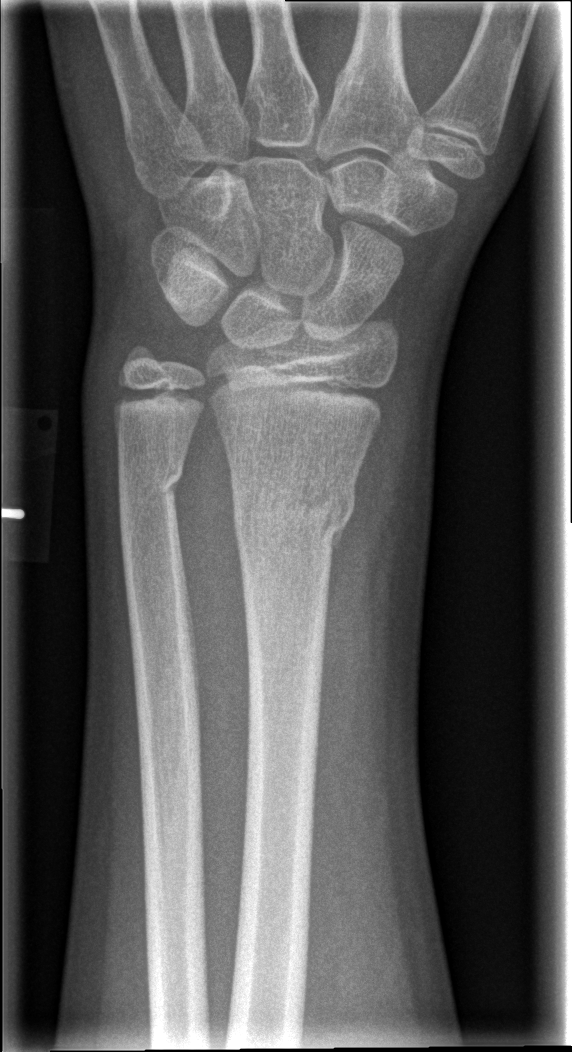
PA/AP | left wrist XR | 11.2y F | Siemens:
Bounding boxes in image-pixel xyxy. Bone fracture: bbox(228, 472, 357, 555) bbox(115, 455, 187, 515).